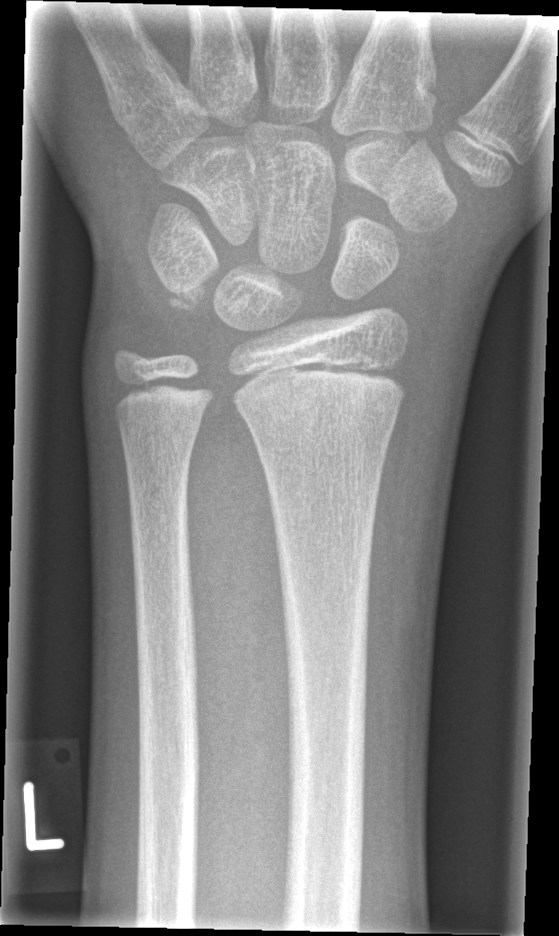

Posteroanterior; L wrist XR; boy, 10.8 yo; 559 x 936 px.
{
  "fracture": "present but not clearly seen in this view",
  "ao": "23r-M/2.1"
}